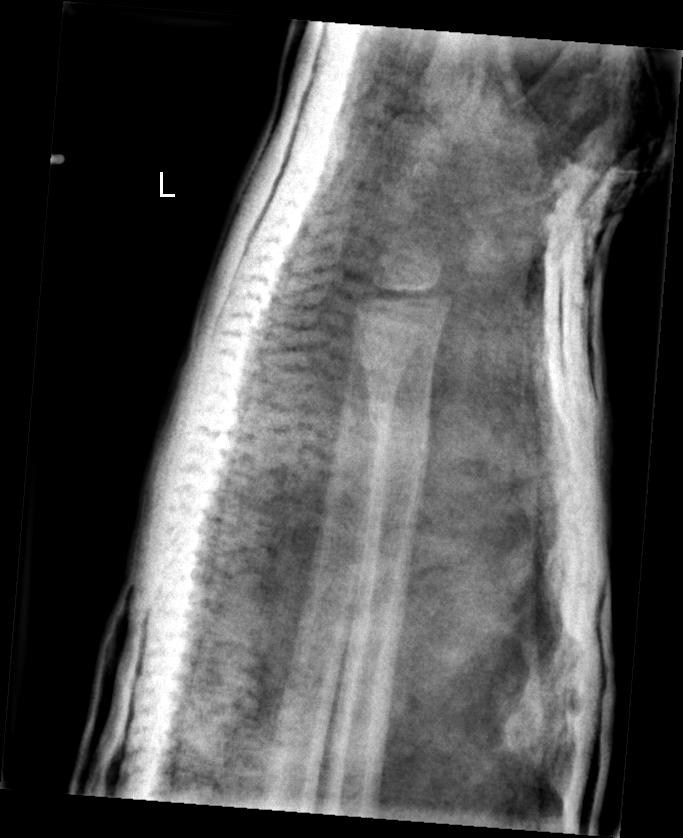

Lateral | Lt plain radiograph of the wrist.
Findings: Fracture: bbox(362, 396, 434, 451).